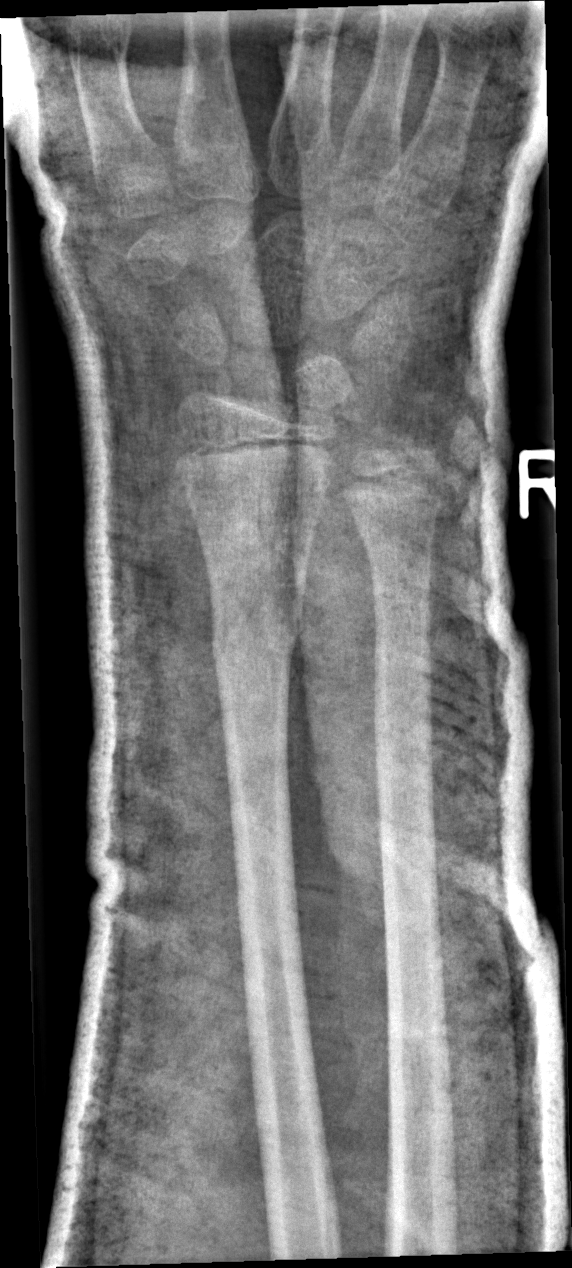

Right wrist plain film | PA view | 7.6y M | follow-up study —
Pixel coordinates, top-left origin, xyxy.
Bone fracture: 207 598 306 674.
AO code 23r-M/3.1; 23u-M/2.1.